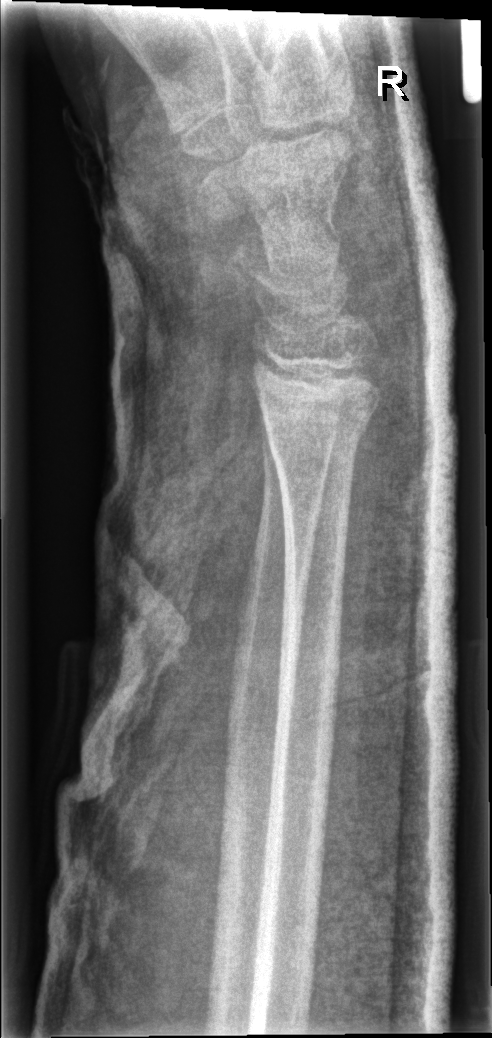

R wrist plain film | lateral projection | in cast | Siemens | 492 x 1038 px
Fracture classified AO/OTA 23r-E/2.1. Bone fracture: [x1=263, y1=365, x2=383, y2=468].